PA/AP, L wrist XR, follow-up, detector: Siemens:

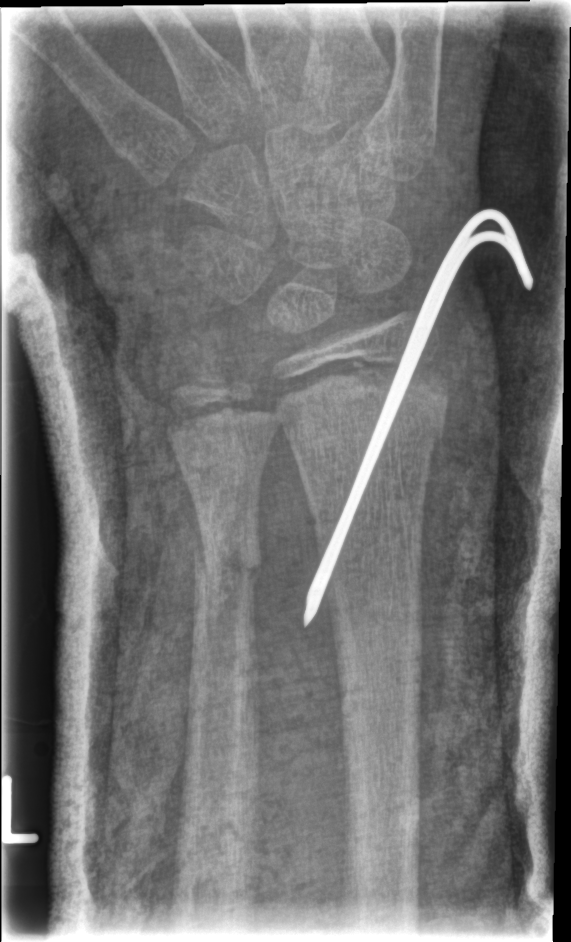 (pixel coordinates, top-left origin, xyxy)
Q: What is the AO/OTA classification?
A: Fracture classified AO/OTA 23r-E/2.1; 23u-M/3.1; 23u-E/7
Q: Any metal present?
A: Metal: [x1=300, y1=206, x2=534, y2=630]
Q: Any fracture seen?
A: Bone fractures — [x1=279, y1=343, x2=457, y2=484] [x1=187, y1=513, x2=267, y2=605] [x1=162, y1=353, x2=245, y2=402]